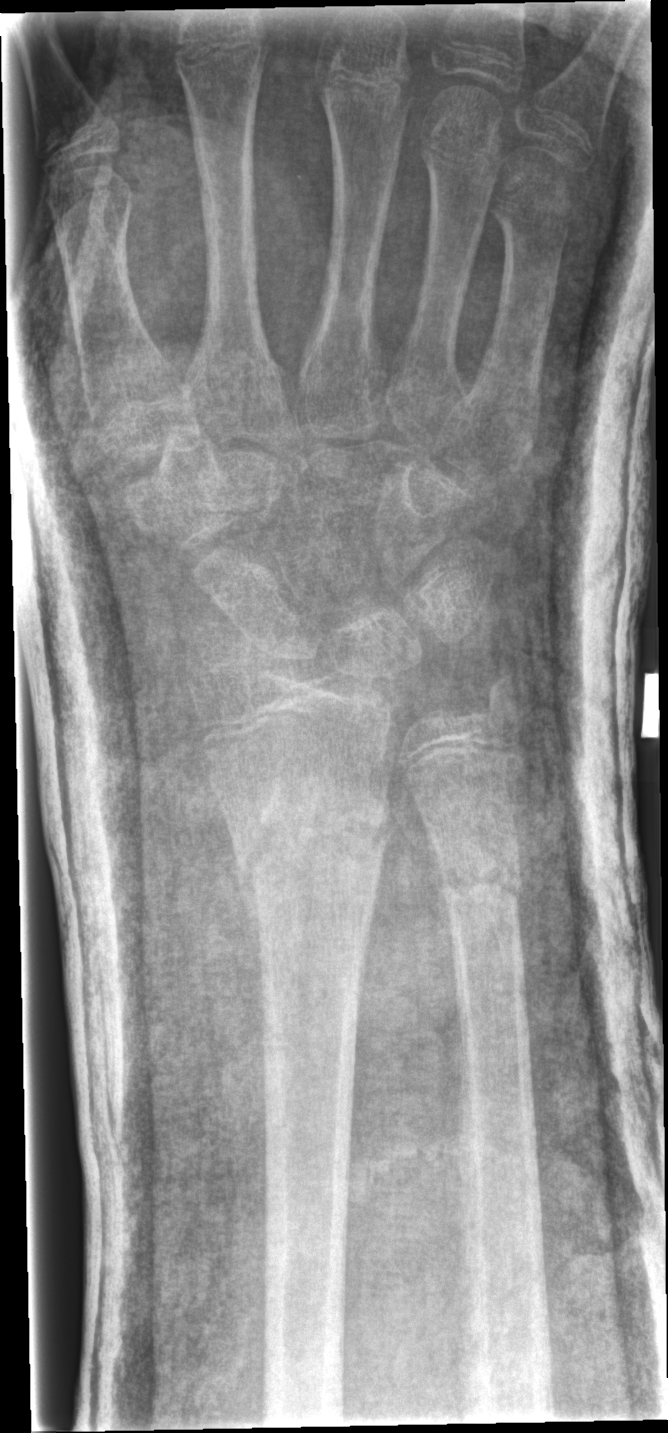
Frontal view · right wrist pediatric wrist radiograph · pediatric patient (boy, age 16.4) · cast present
  ao: 23-M/3.1; 23u-E/7
  fracture: <219,770>-<395,919>, <428,852>-<530,931>